Lateral projection; Rt wrist plain film; 5.7-year-old male; follow-up study; cast present 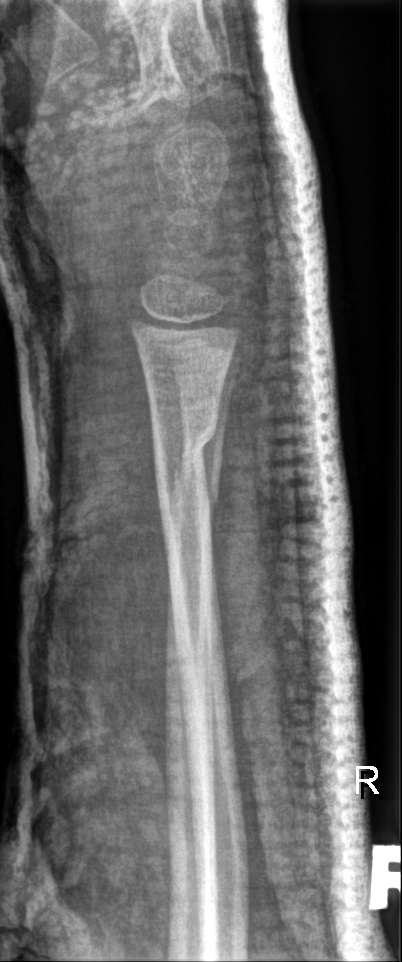 Q: Is there a fracture?
A: Fracture identified at <147,415>-<219,463> <169,464>-<221,515>
Q: AO code?
A: AO/OTA classification: 23r-M/2.1; 23u-M/3.1